Right pediatric wrist radiograph; AP projection; image width 75.7 mm. 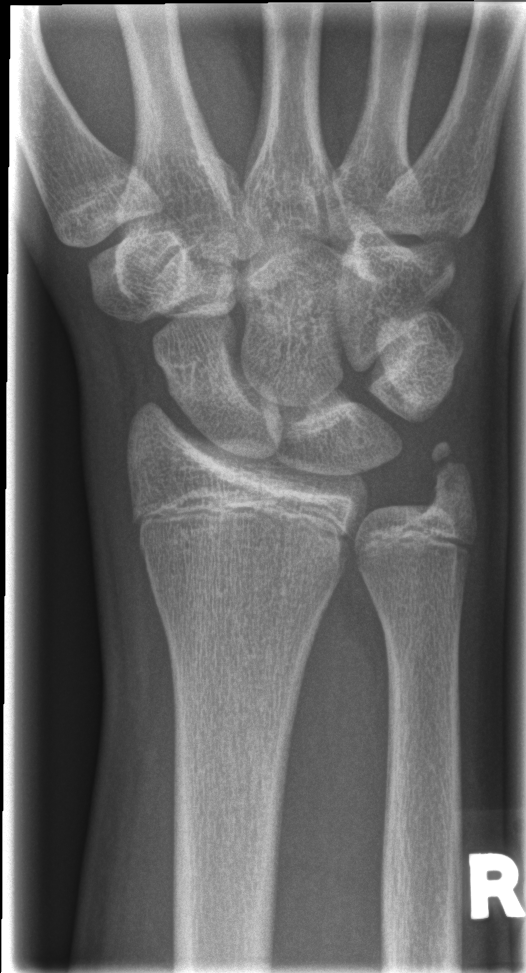

FINDINGS: One fracture at [x1=424, y1=437, x2=477, y2=507].